PA view | right pediatric wrist radiograph | boy, 12.3 yo | detector: Siemens | 86.7 mm image width | 602 by 1202 pixels 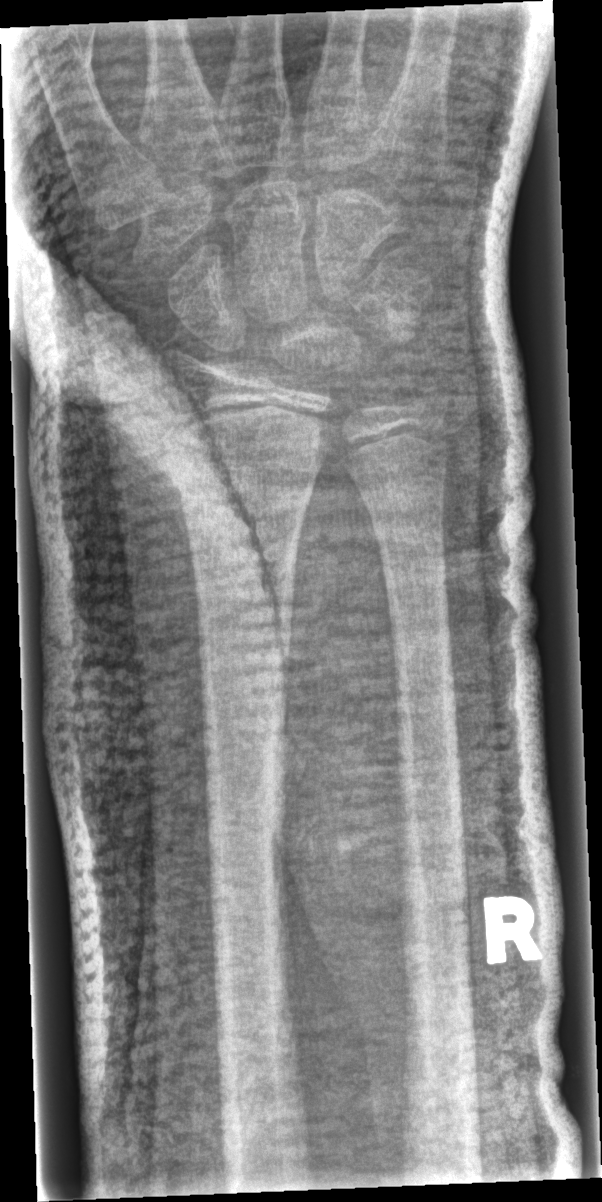 • Fx present but not clearly seen in this view.
• AO code 23r-E/2.1; 23u-E/7.